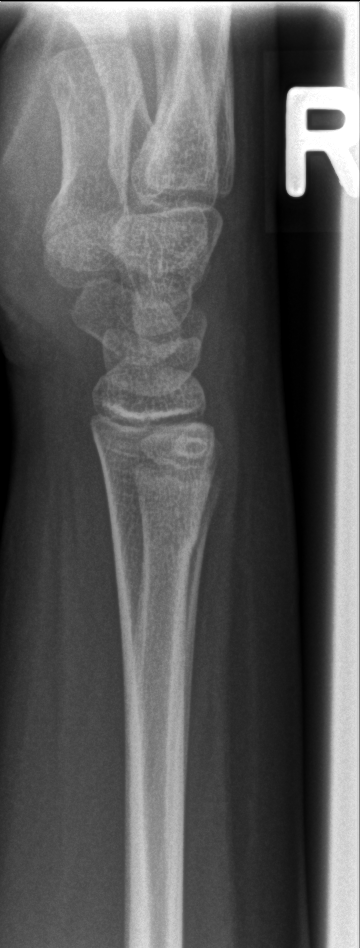
Lat view; R plain radiograph of the wrist; age 11.1 y, male; image 51.8 mm wide
{
  "ao": "23r-M/2.1",
  "fracture": "1 @ [105, 502, 206, 566]"
}